Lat, right wrist plain film, detector: Siemens.
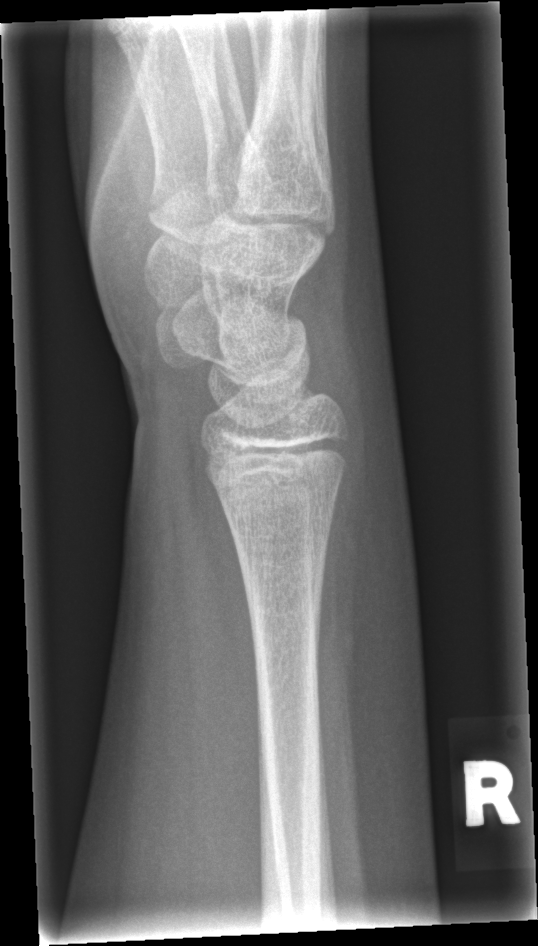
No fracture annotation.